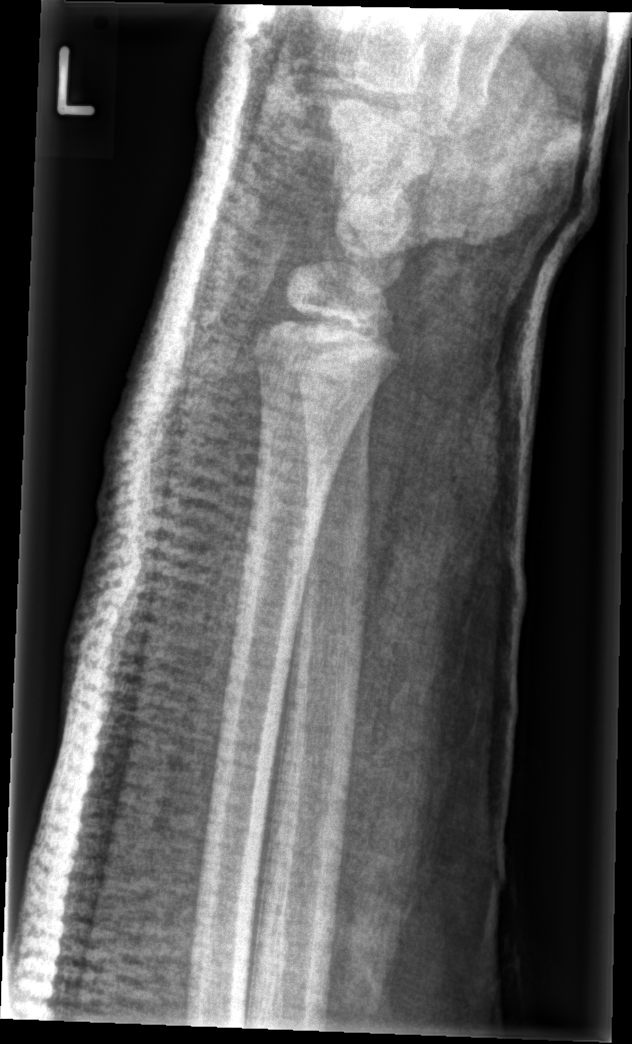 Lat; left wrist radiograph; 10.3-year-old male; follow-up.
• Fracture classified AO/OTA 23r-E/1.
• Fx: present but not clearly seen in this view.